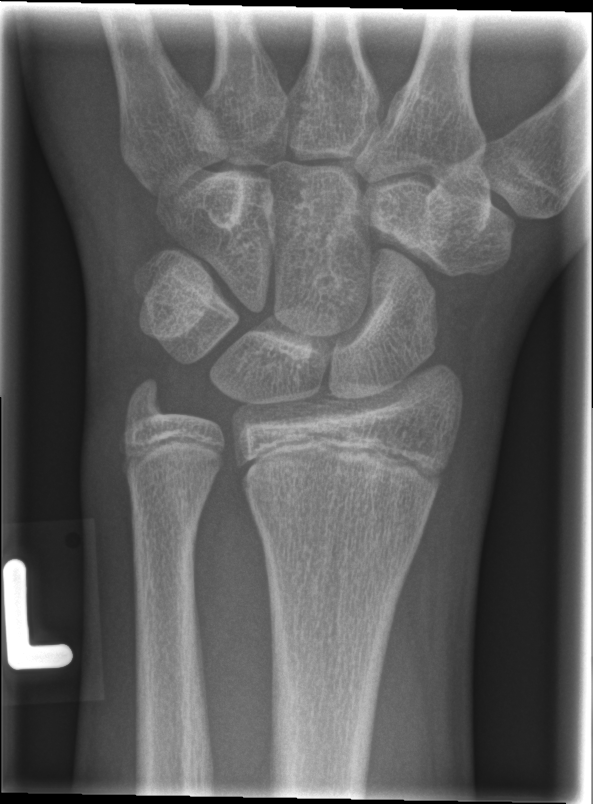 Frontal view · left wrist pediatric wrist radiograph · male, 14 yo —
Q: Locate any fractures.
A: Fracture: none labeled